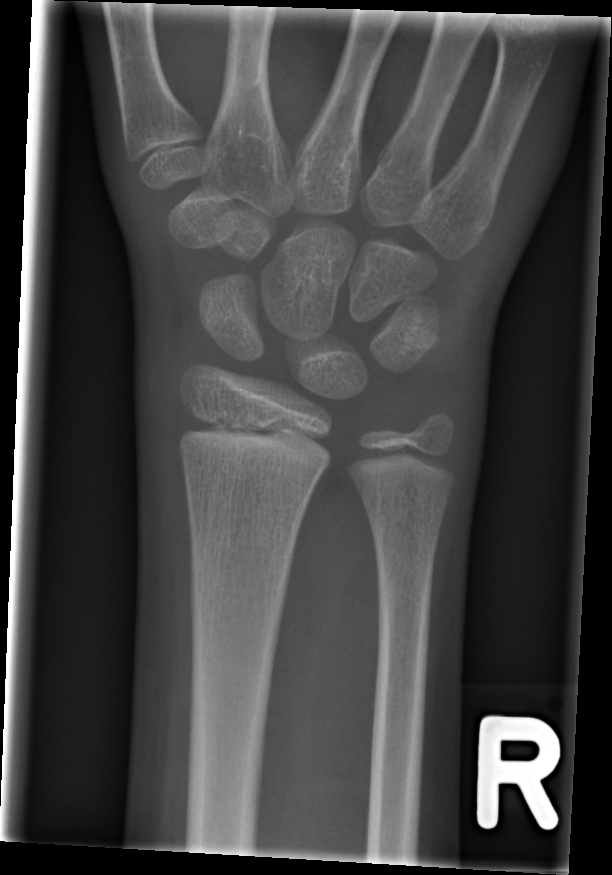

Rt pediatric wrist radiograph · frontal projection.
* No fracture annotation.